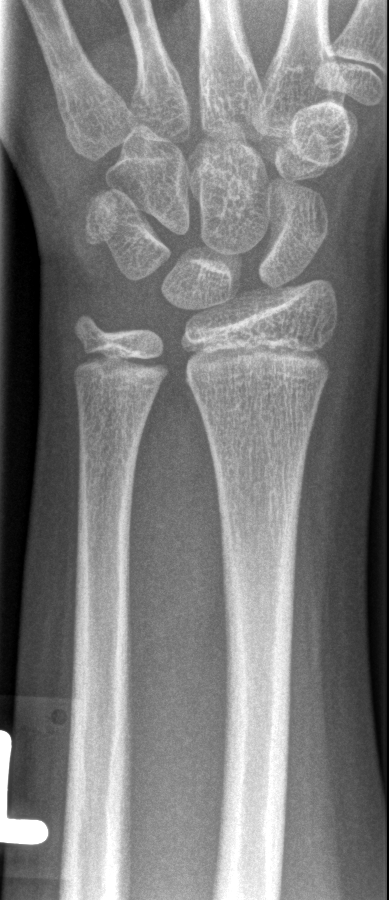 Left wrist XR, PA, 389x900:
Q: Fracture present?
A: No fracture annotation